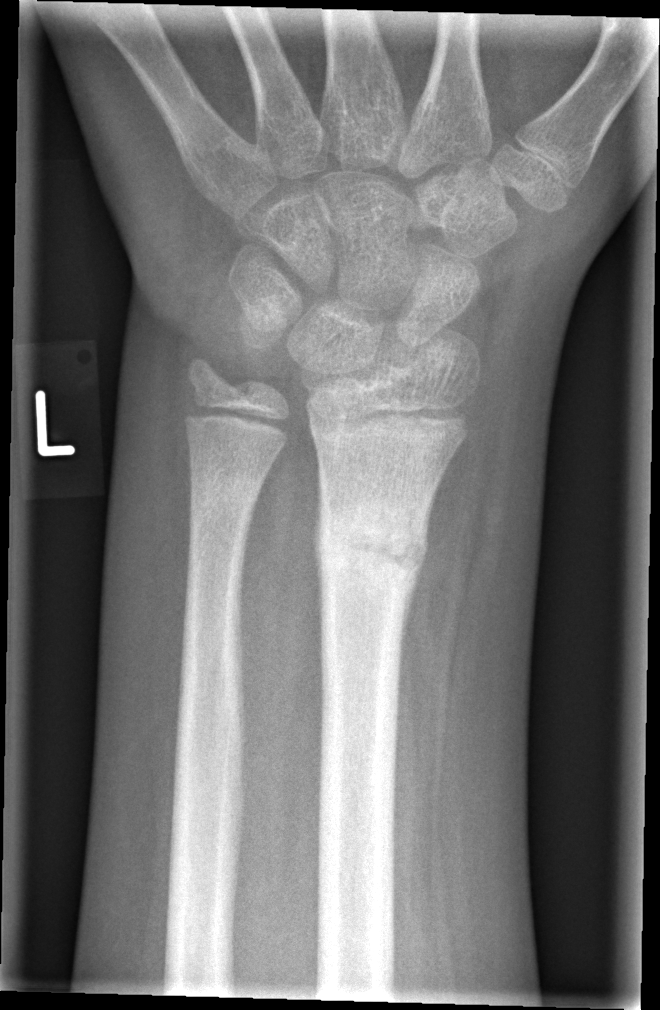 Left wrist XR | posteroanterior view | pediatric patient (male, age 9) —
Decreased bone density (osteopenia). Fracture identified at <314,499>-<429,589>, <186,467>-<269,519>.